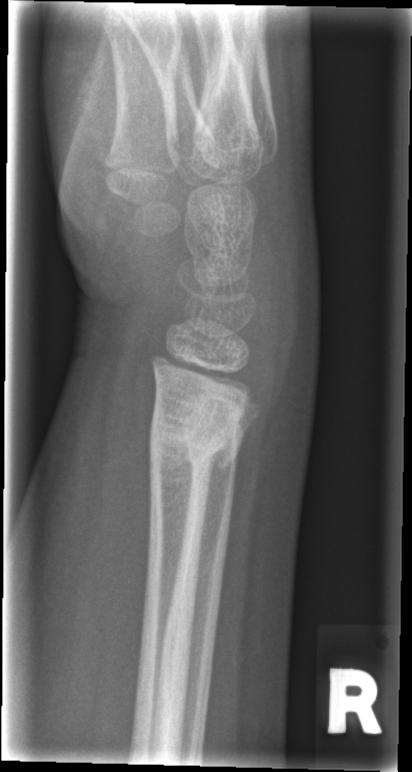 Lat projection | R plain radiograph of the wrist.
FINDINGS: Fracture identified at <145,413>-<237,472>; <181,433>-<250,475>. Osteopenic. AO code 23-M/2.1.